Lat projection, R pediatric wrist radiograph, pediatric patient (male, age 16), findings marked uncertain by the reading radiologist, detector: Siemens.
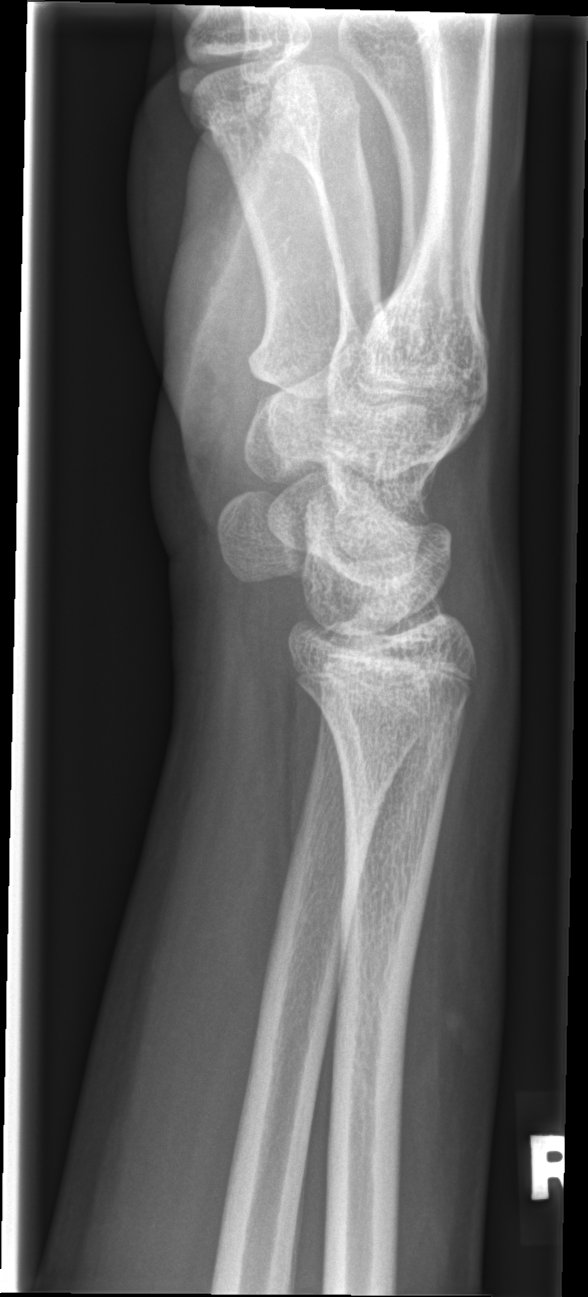
{
  "ao": "23r-M/2.1; 23u-E/7",
  "fracture": "present but not clearly seen in this view"
}